Lat projection · left wrist plain film · cast present: 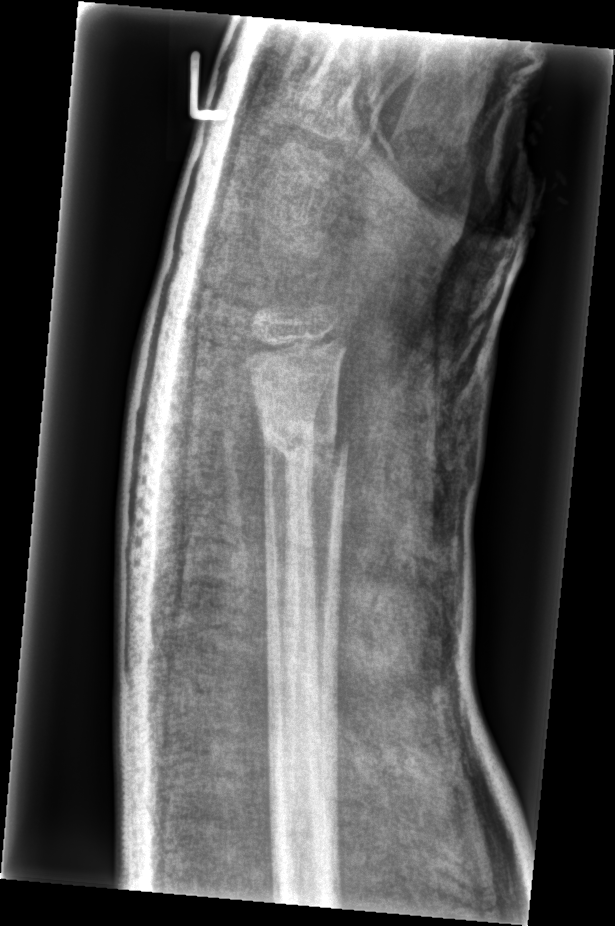 Fracture: bbox(259, 415, 354, 468). AO/OTA classification: 23r-M/3.1; 23u-M/2.1.